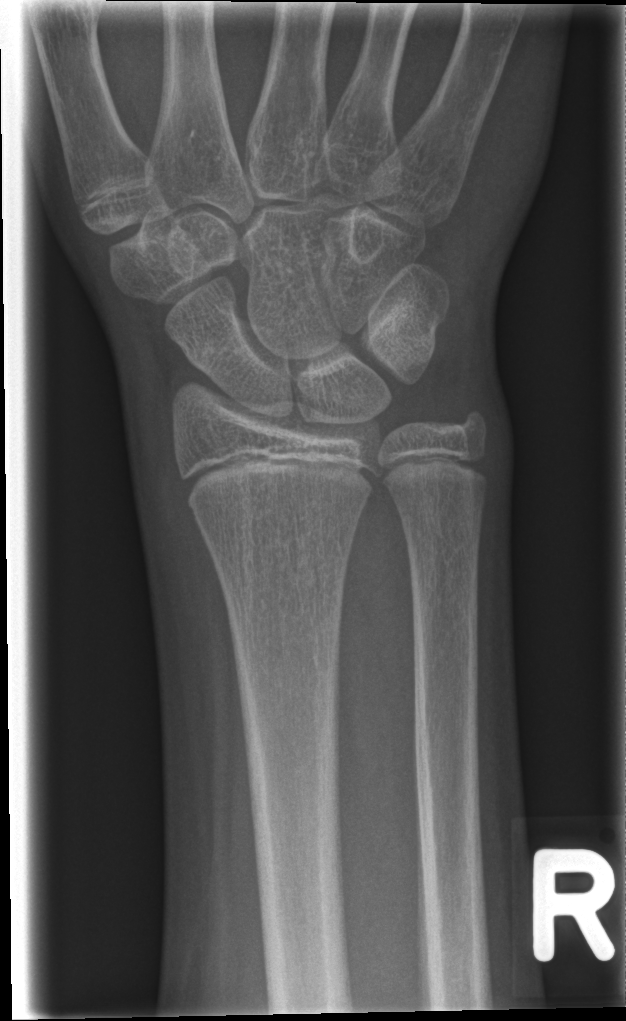

R wrist X-ray | posteroanterior | 11.7-year-old female | index exam | image size 626x1021
Fx: none.